Lateral projection | left wrist XR | 16.7-year-old male | index exam:
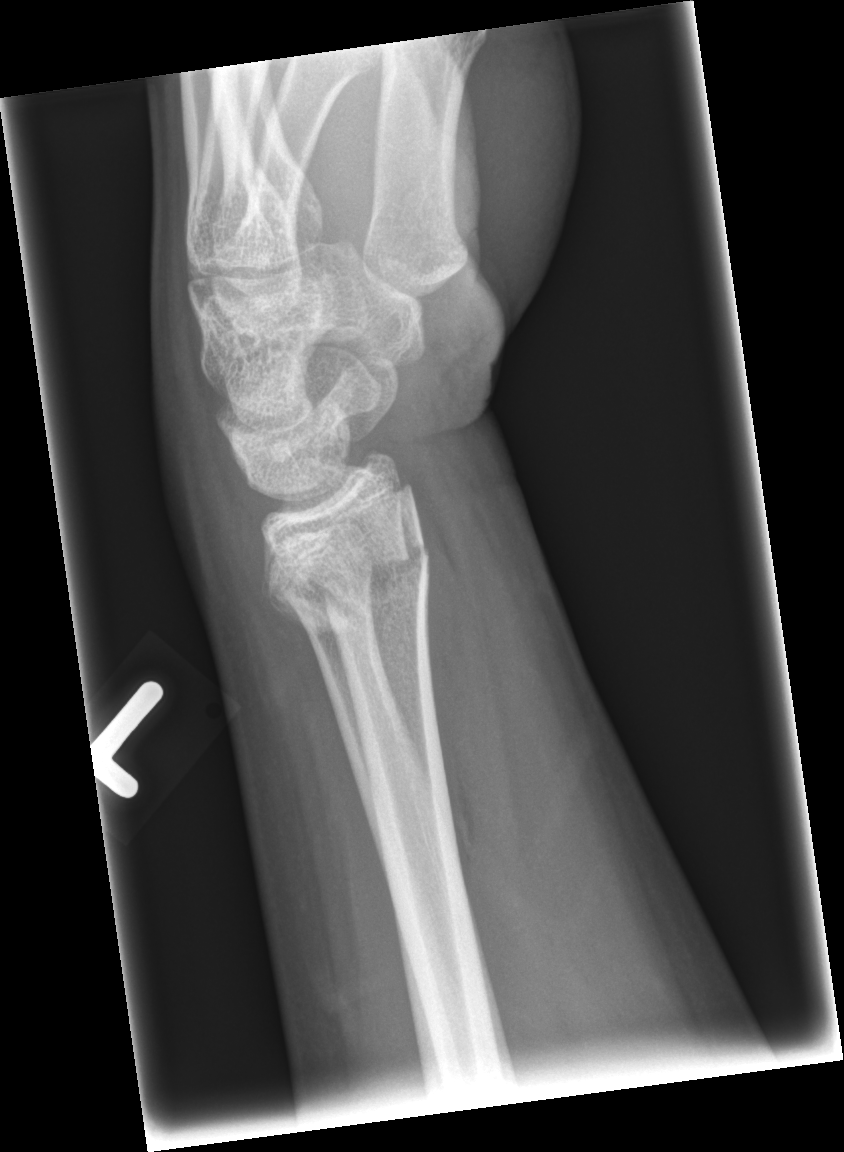
Fx: 1 @ (left=263, top=502, right=433, bottom=636)